Lat; left wrist radiograph; 9.9y M:

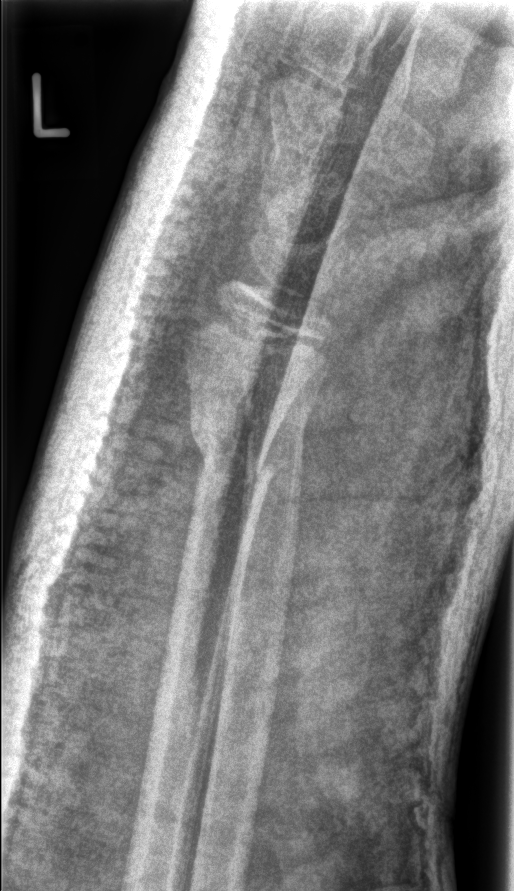

AO code = 23r-M/3.1; 23u-M/2.1
Fx = 1 @ bbox(187, 411, 278, 496)